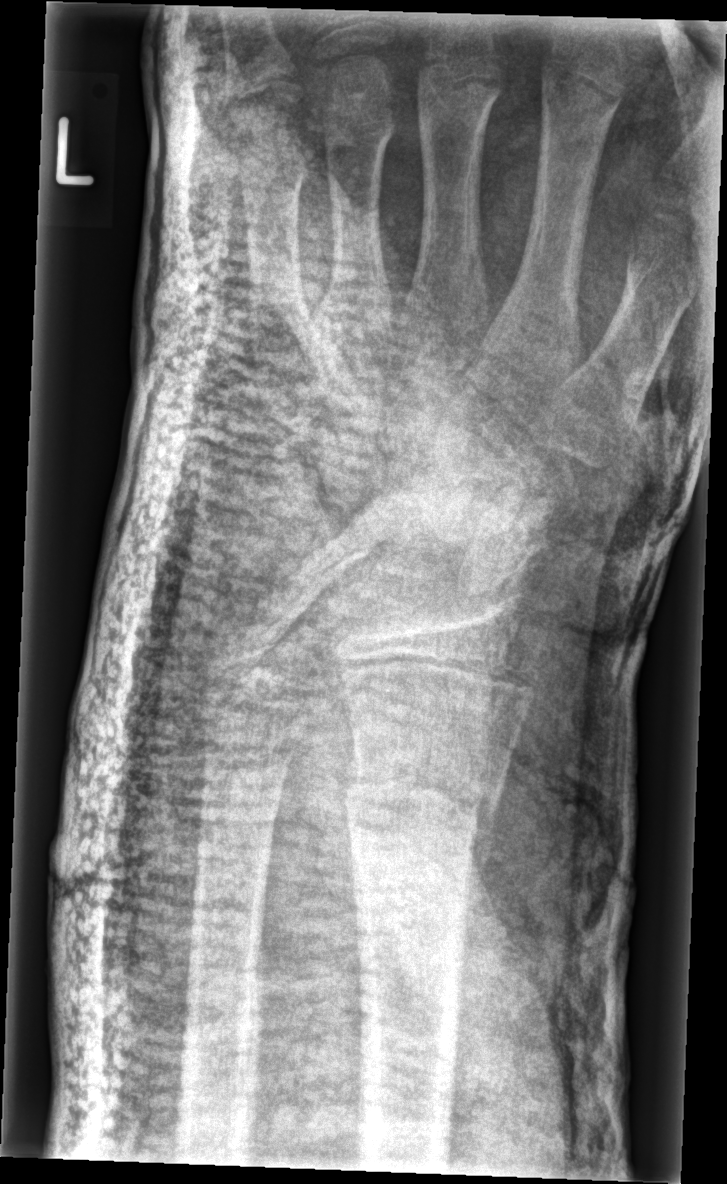

PA/AP, Lt pediatric wrist radiograph, pediatric patient (male, age 13), 727 x 1184 px:
Coordinates are [x1, y1, x2, y2] in image pixels. One fracture at (341, 758, 500, 865).